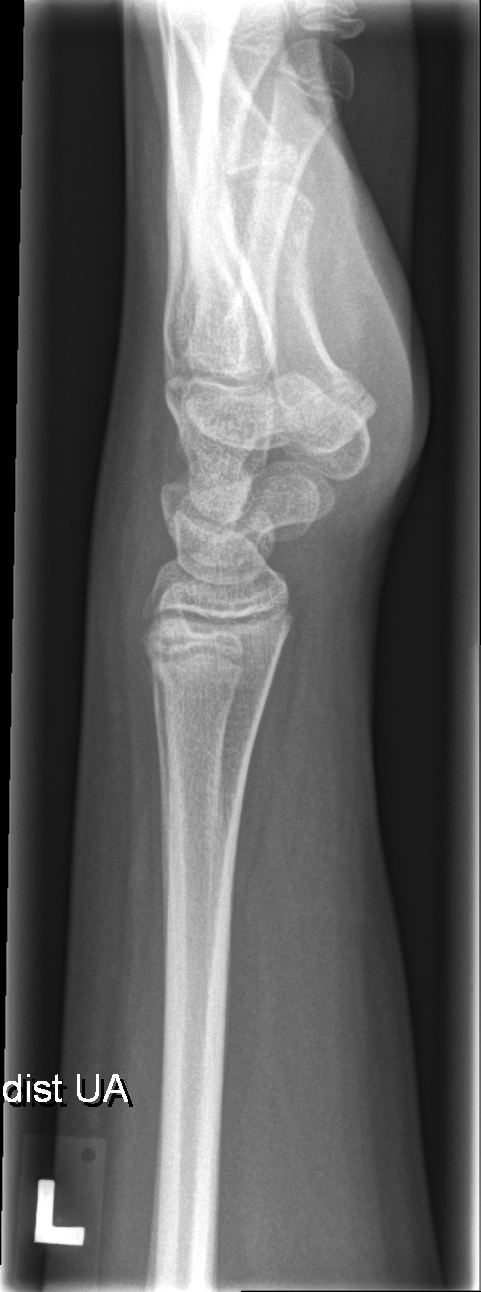
Lateral · left wrist plain radiograph of the wrist.
FINDINGS — Fx — 139 628 283 706.